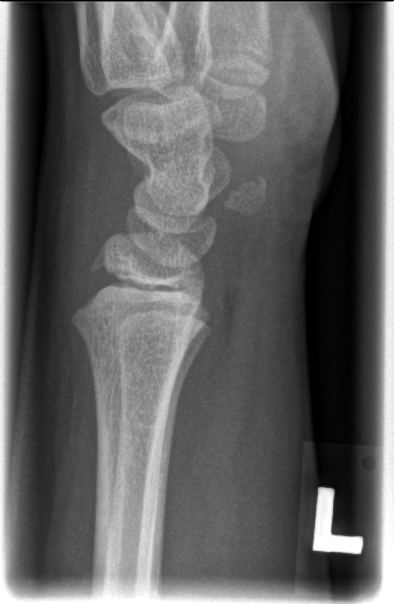 Lateral view; left wrist X-ray.
AO/OTA classification: 23r-M/2.1.
Bone fracture: 66,301,195,379.